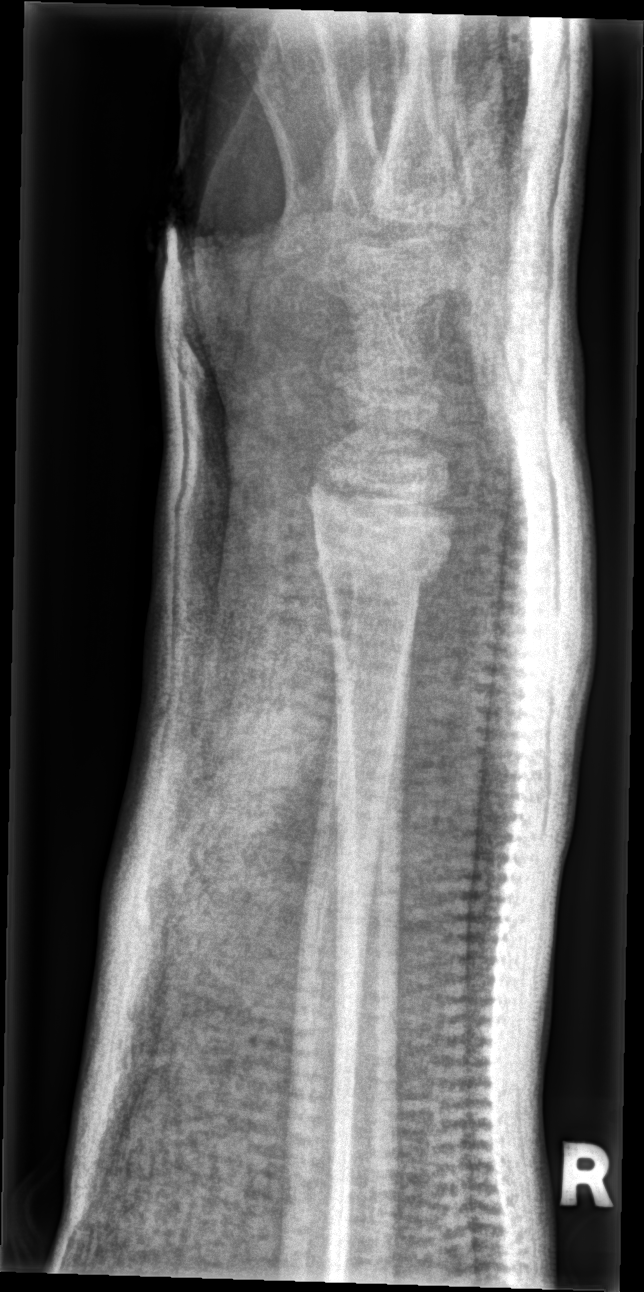

Right wrist X-ray · lat view · boy, 12.6 yo · 644x1292
fracture: <305,496>-<453,590>